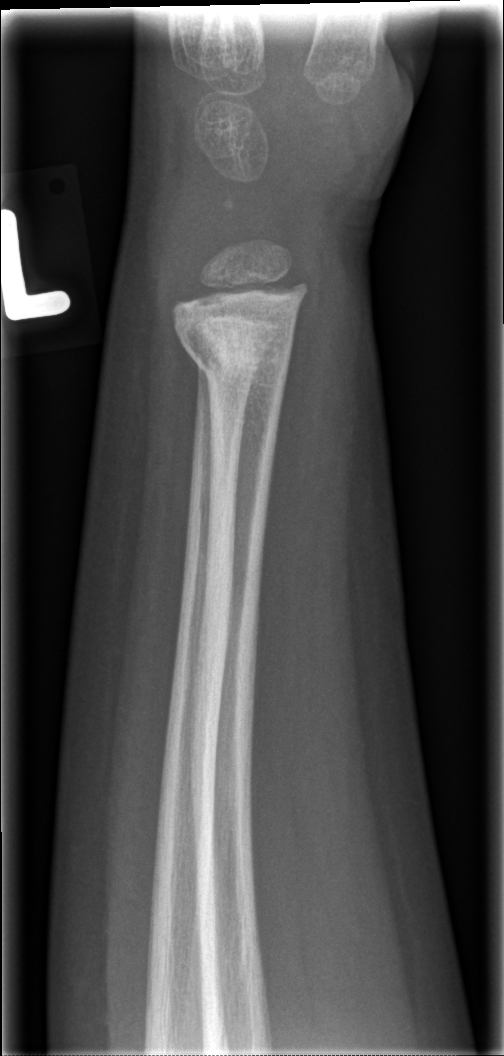
L wrist plain film | lateral | 5.4-year-old male | follow-up study —
• Pixel coordinates, top-left origin, xyxy.
• Fracture: bbox(177, 318, 298, 398).